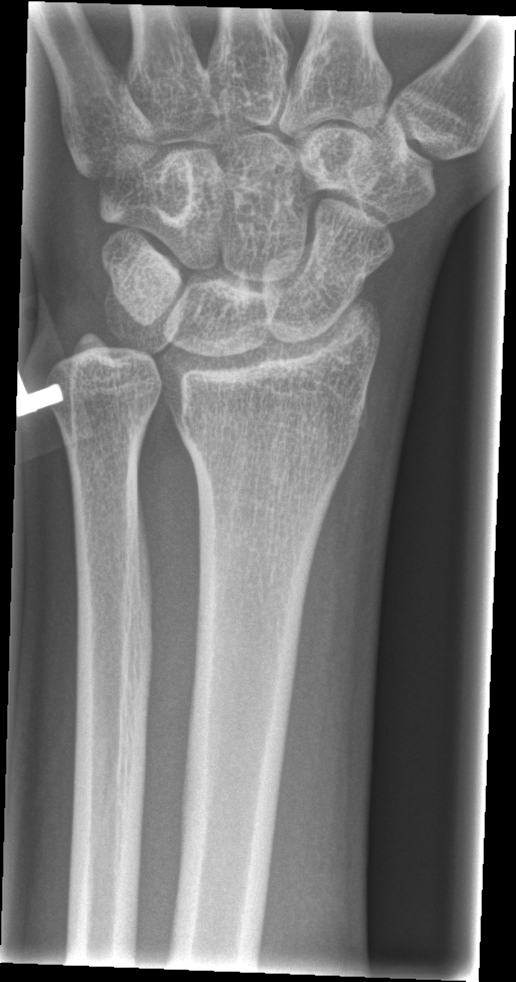 Left wrist plain film | PA/AP projection.
Fracture = none labeled